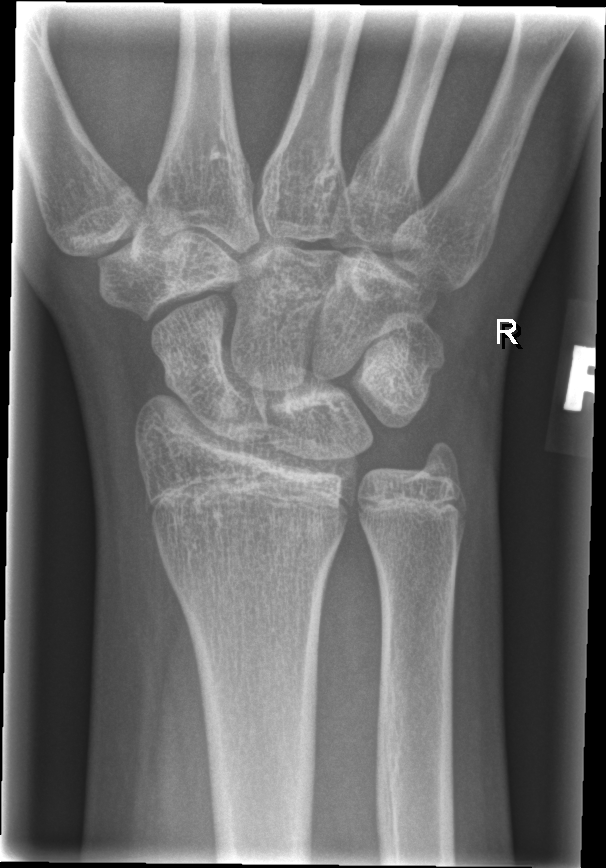
PA view | right wrist plain film | pediatric patient (girl, age 14.1) | index exam | acquired on Siemens | image 87.3 mm wide.
- Fracture: none labeled.